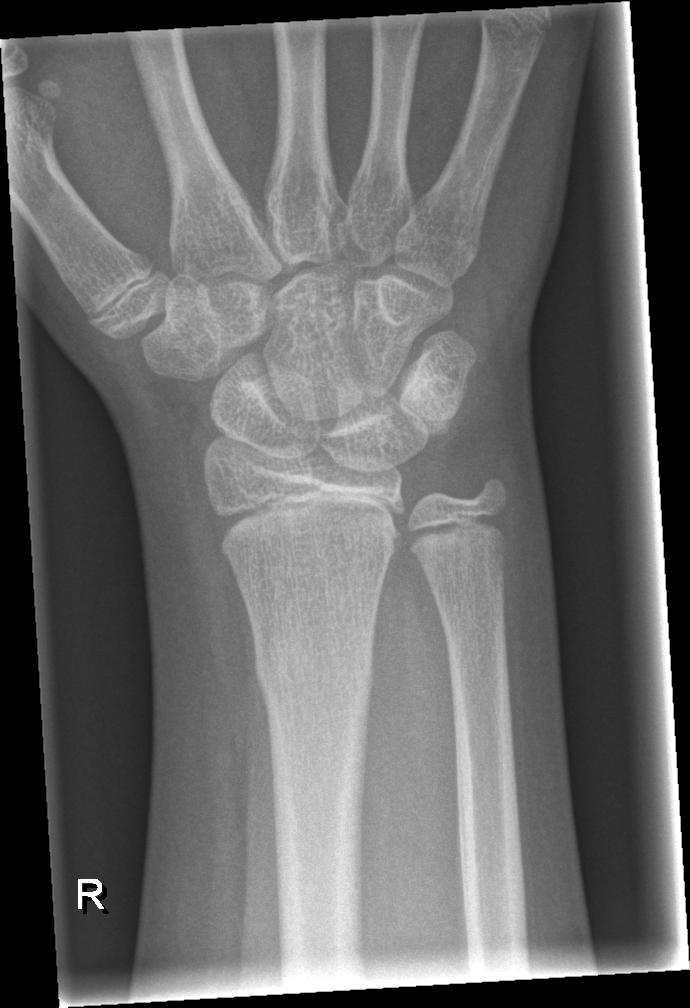

AP projection · Rt wrist X-ray · pediatric patient (girl, age 9.6):
• Boxes as x1,y1,x2,y2 (top-left / bottom-right, pixel units).
• Fx identified at [248, 626, 380, 727].